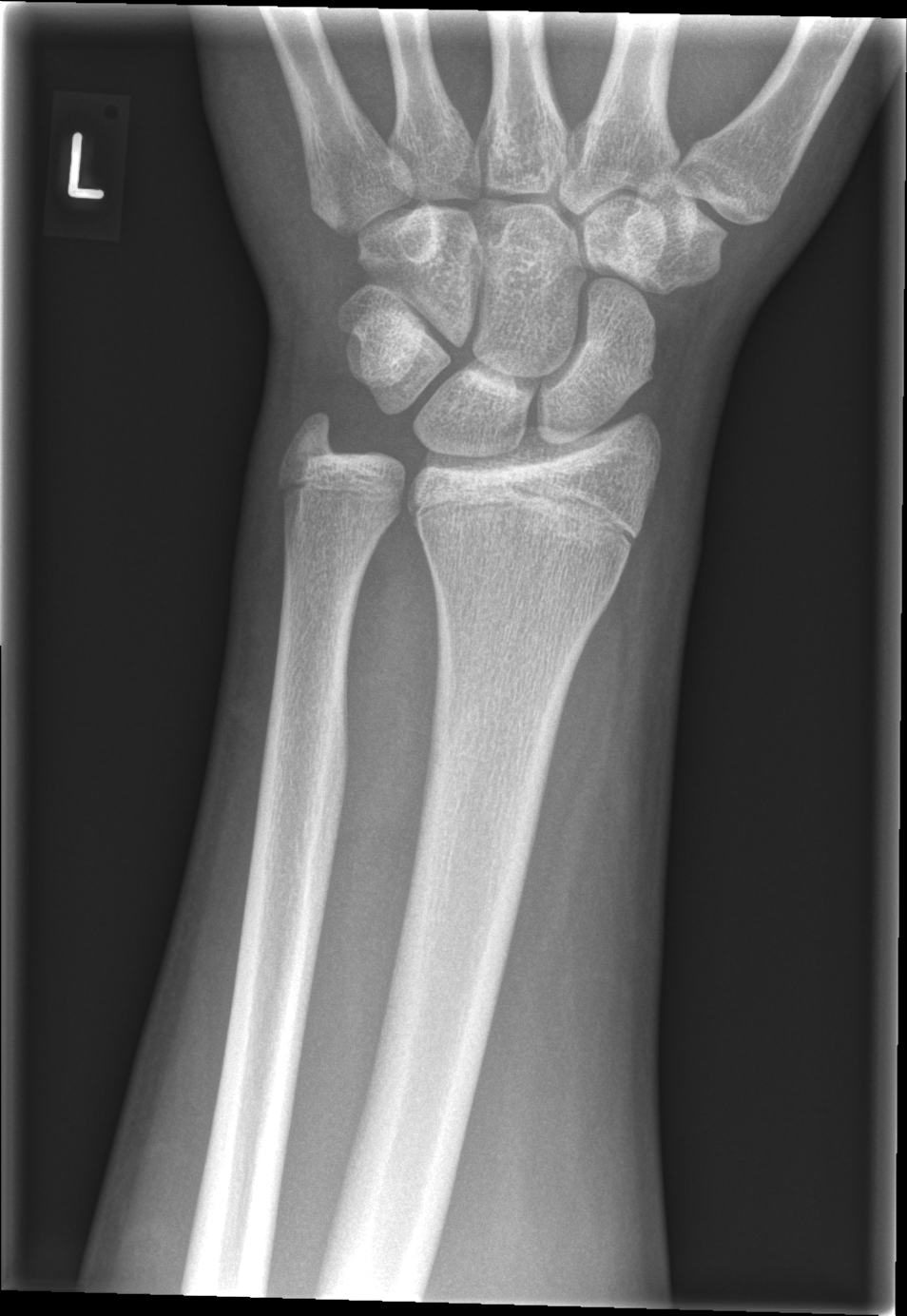
Left wrist X-ray | AP view | index exam
Fracture: none labeled